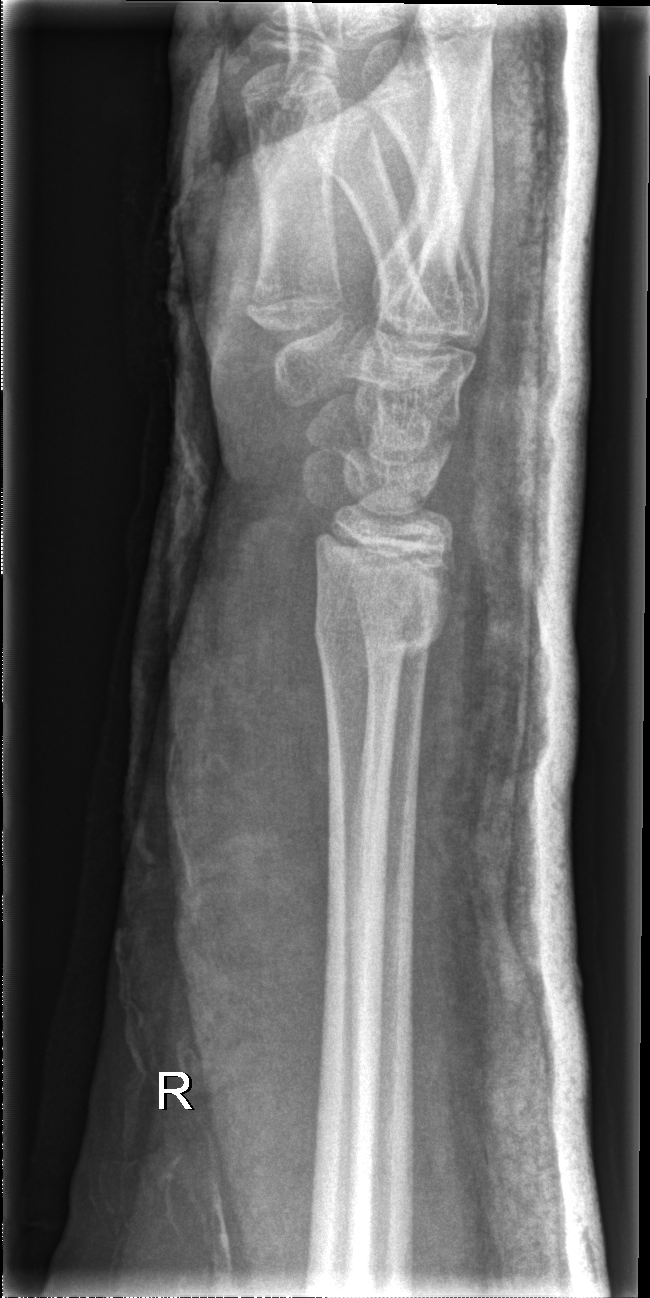
Rt wrist plain film | lateral view | follow-up | in cast —
Bounding boxes in image-pixel xyxy. AO/OTA classification: 23r-M/3.1. Bone fracture: [x1=313, y1=606, x2=448, y2=667].